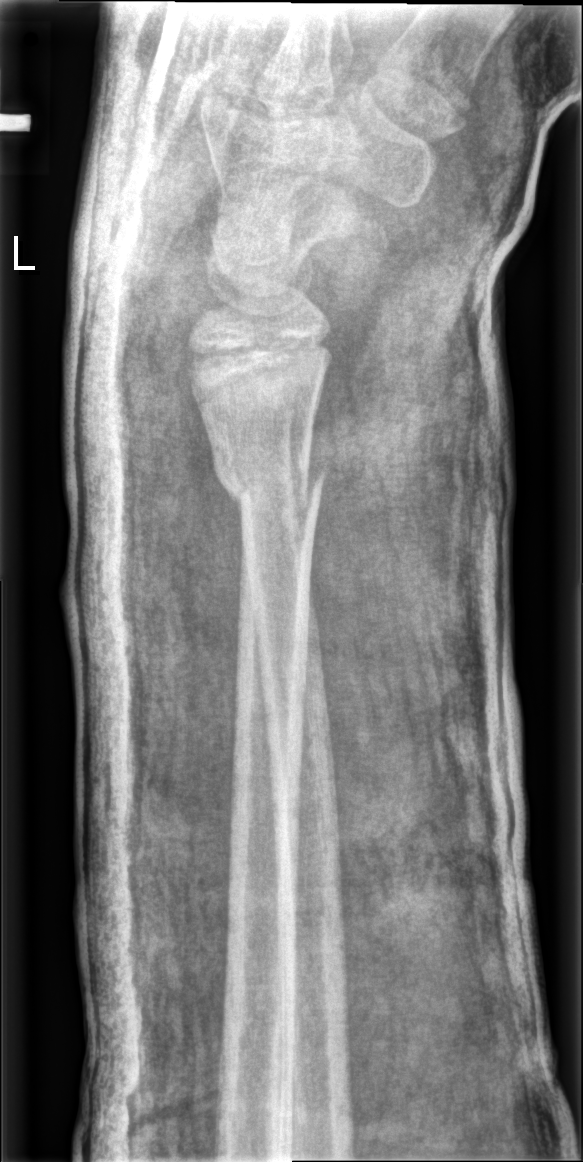

Lt plain radiograph of the wrist · lat view · 13.3-year-old boy · follow-up · cast present —
Coordinates are [x1, y1, x2, y2] in image pixels.
Fracture classified AO/OTA 23r-M/3.1; 23u-E/7.
Fracture identified at <202,433>-<328,520>.